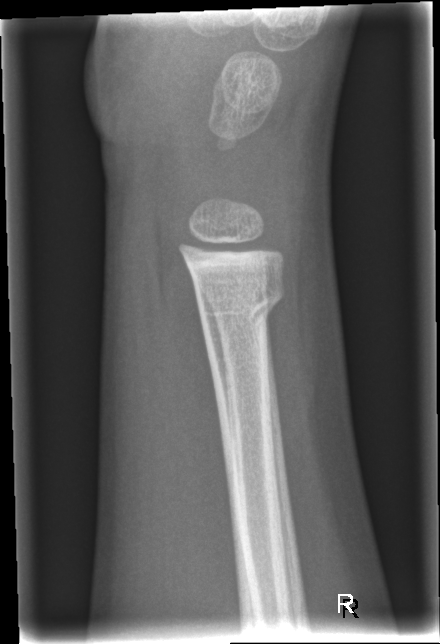 Right plain radiograph of the wrist · lat view · boy, 5.1 yo · presentation radiograph.
Boxes as x1,y1,x2,y2 (top-left / bottom-right, pixel units).
One bone fracture at (189, 276, 289, 326).
AO code 23r-M/2.1.